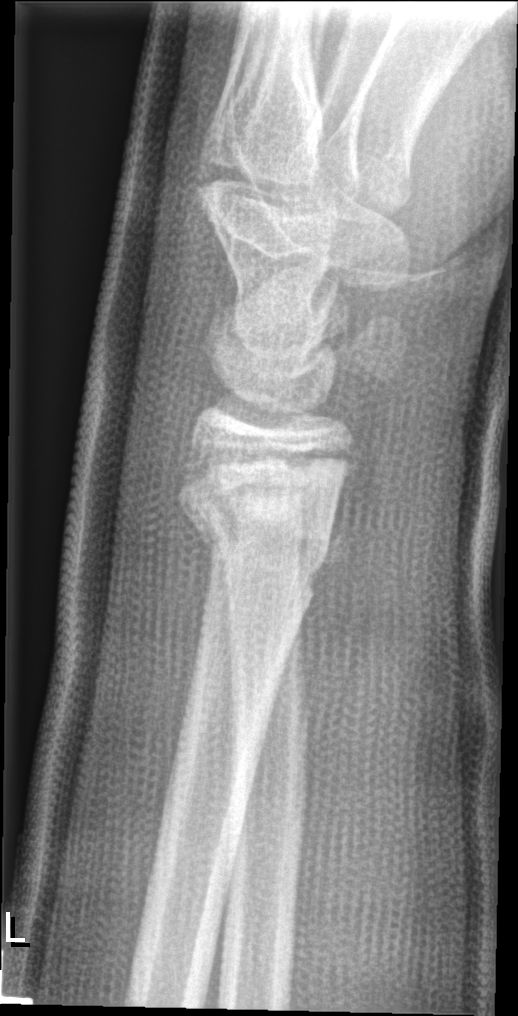
Lt wrist XR; lateral view; 14y M; cast present; image width 74.6 mm
(bounding boxes in image-pixel xyxy)
AO code = 23r-M/3.1; 23u-E/7
Bone fracture = 169 464 350 609